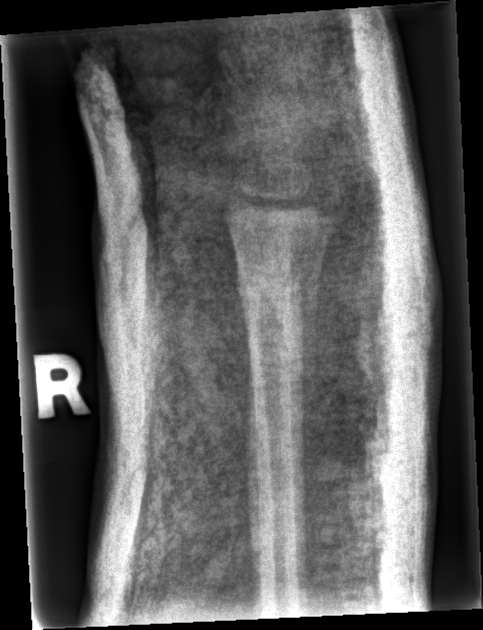
Lat projection · right wrist radiograph · cast in situ · 483x630 —
Pixel coordinates, top-left origin, xyxy.
Bone fracture — [232, 257, 321, 318].